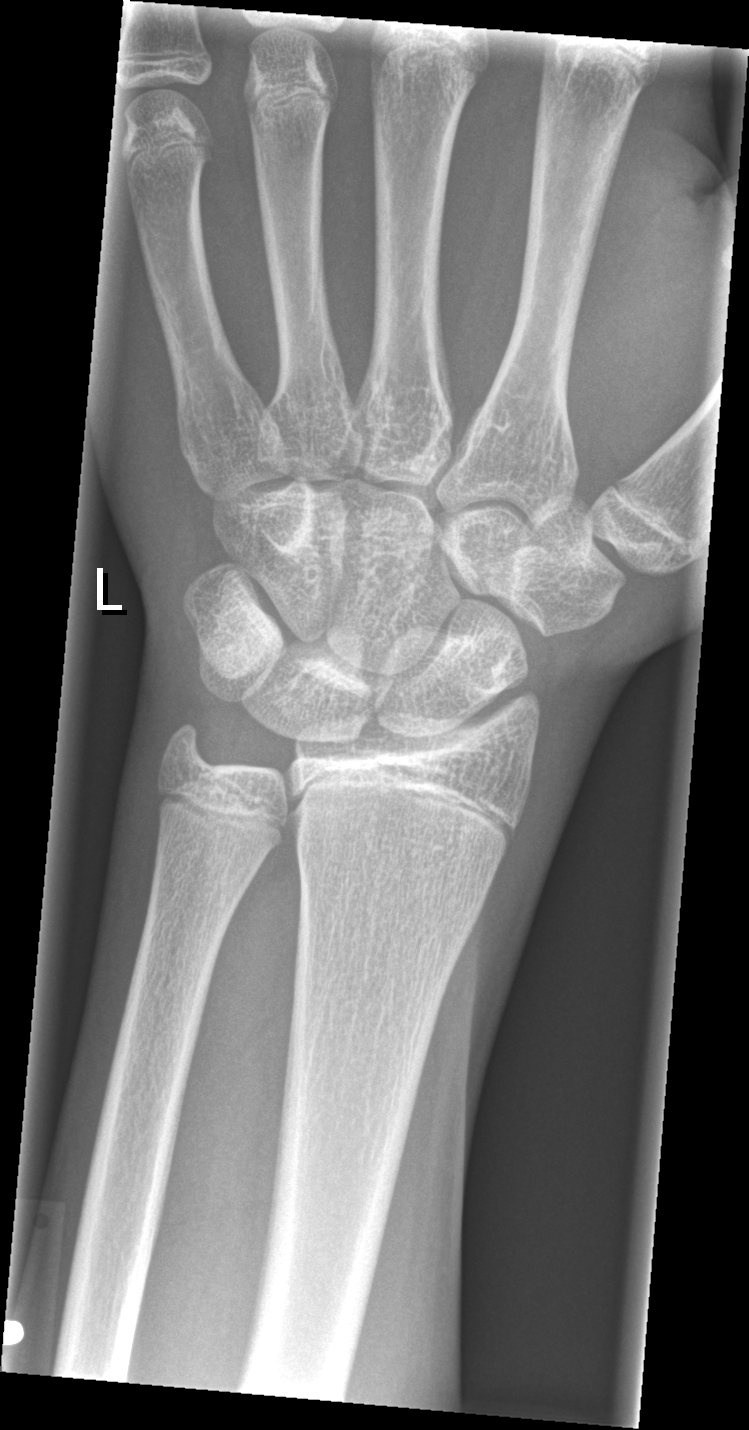
L wrist radiograph, AP, age 15.7 y, male, presentation radiograph, 107.9 mm image width, 749 x 1430 px
Findings: No fracture annotation.